Frontal view | left wrist X-ray | follow-up study.

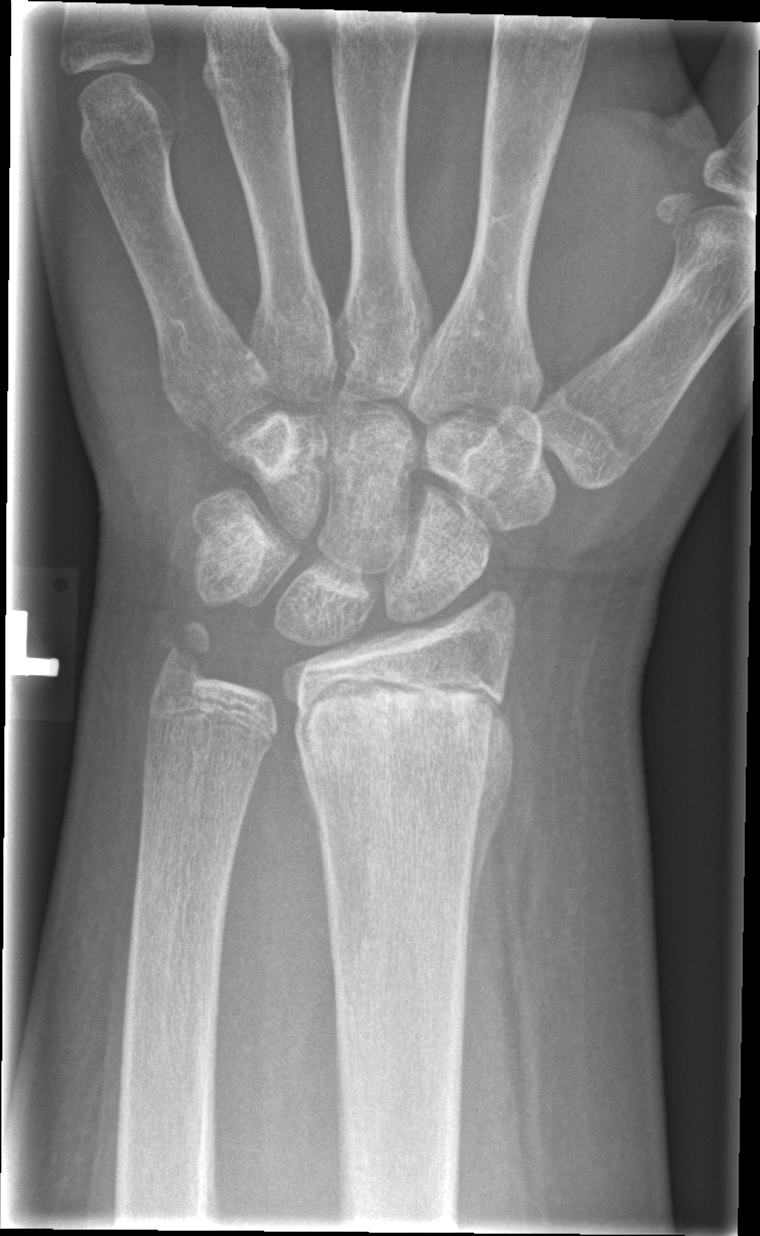
Findings: Periosteal thickening identified at 461,701,516,1040 | 293,749,323,851. Bone fracture: 286,684,521,780 | 155,615,222,691. AO/OTA classification: 23r-E/2.1; 23u-E/7. Decreased bone density (osteopenia).